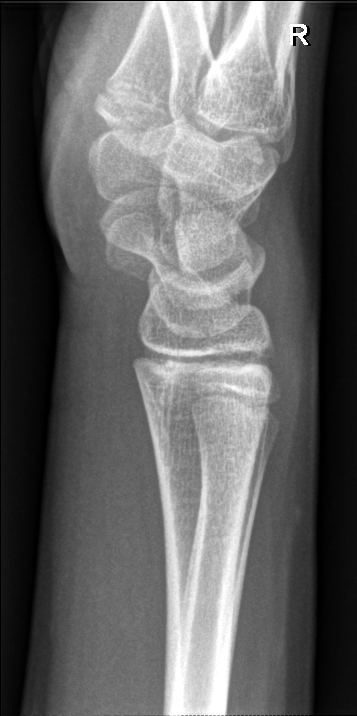
Lat view · Rt wrist XR —
FINDINGS: No fracture bounding box.